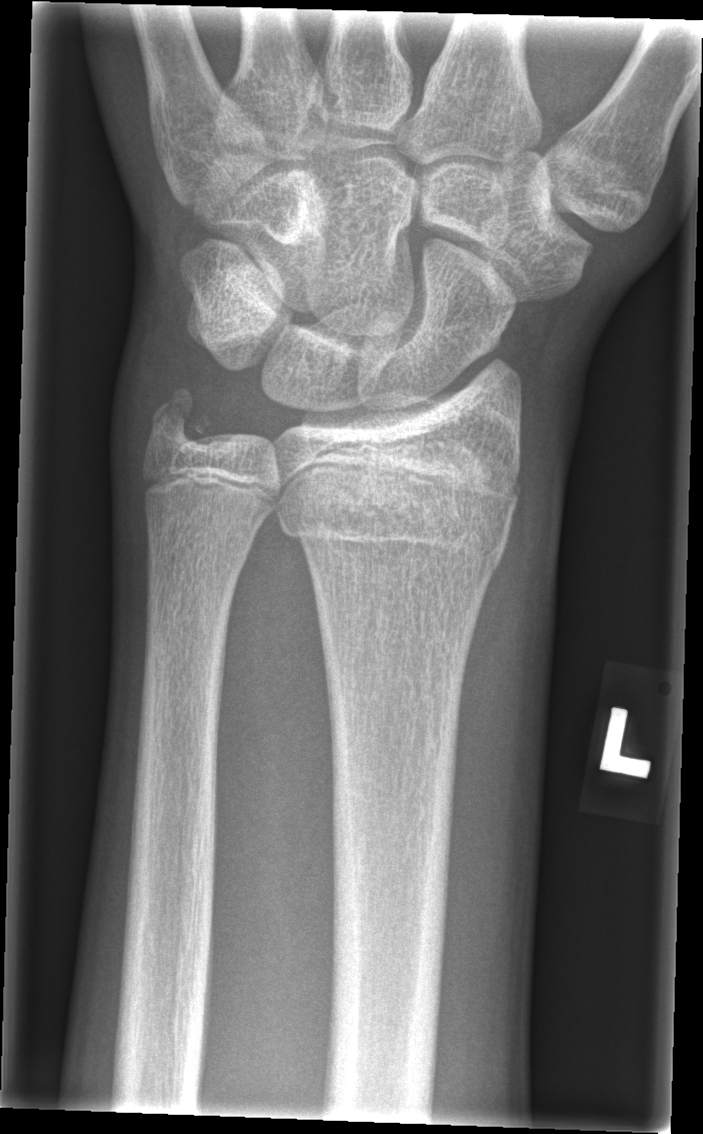

Left wrist plain radiograph of the wrist · AP projection · age 14.6 y, boy.
(pixel coordinates, top-left origin, xyxy)
AO/OTA = 23r-M/3.1; 23u-E/7
Fx = 2 @ bbox(271, 438, 525, 582) bbox(140, 384, 219, 461)